Right wrist XR; posteroanterior; 14.9y M; subsequent exam; 630x1534 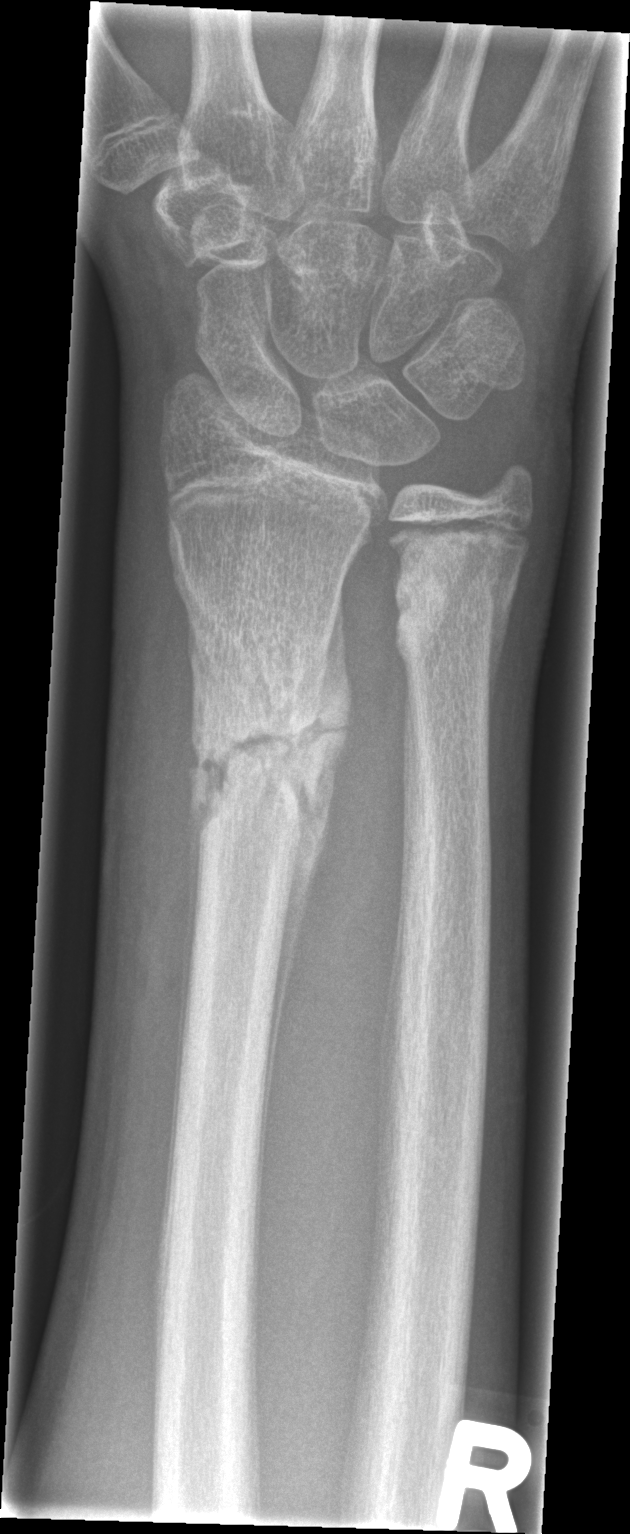

• Three periosteal reaction at [x1=259, y1=580, x2=353, y2=1235]; [x1=171, y1=618, x2=228, y2=1143]; [x1=485, y1=579, x2=517, y2=753].
• Osteopenic.
• Fx — [x1=184, y1=686, x2=339, y2=831]; [x1=380, y1=530, x2=520, y2=659].
• AO/OTA classification: 23-M/3.1.